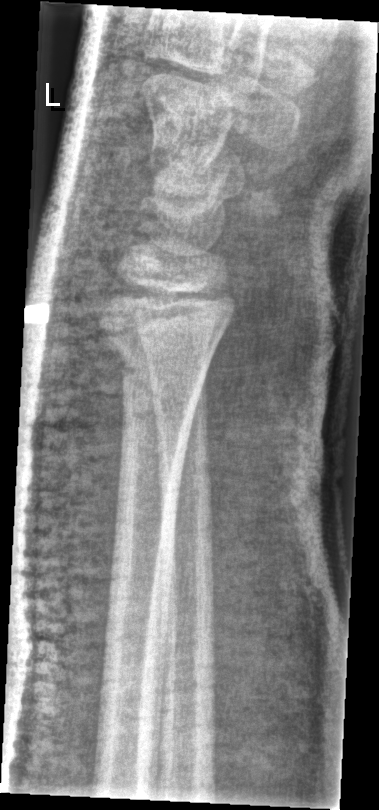 Lateral, L plain radiograph of the wrist, cast present
FINDINGS: (pixel coordinates, top-left origin, xyxy) Fx: [x1=94, y1=313, x2=228, y2=388].